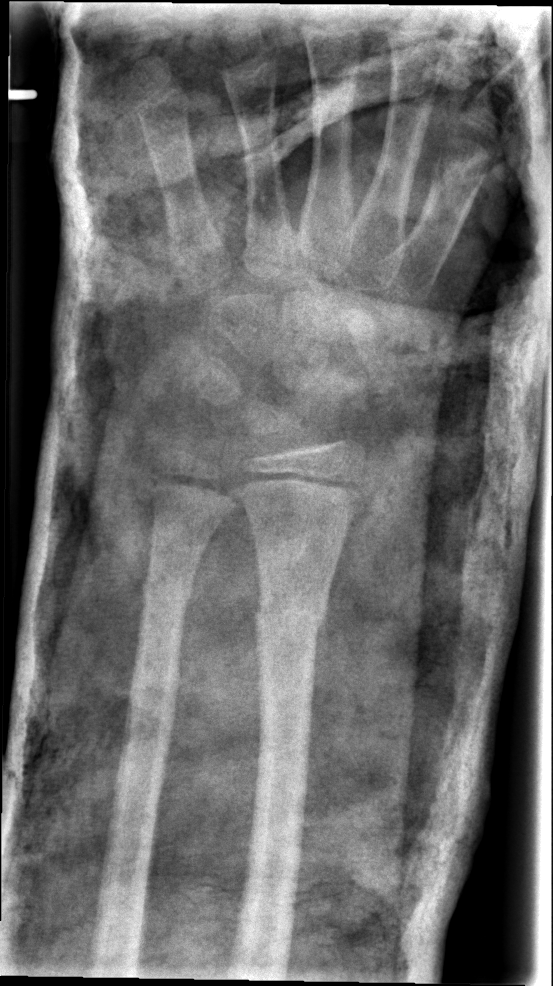
Left wrist plain radiograph of the wrist · PA view · Siemens · 79.6 mm image width · image size 553x986.
FINDINGS: Fracture: 250 574 336 657 | 137 564 198 624.